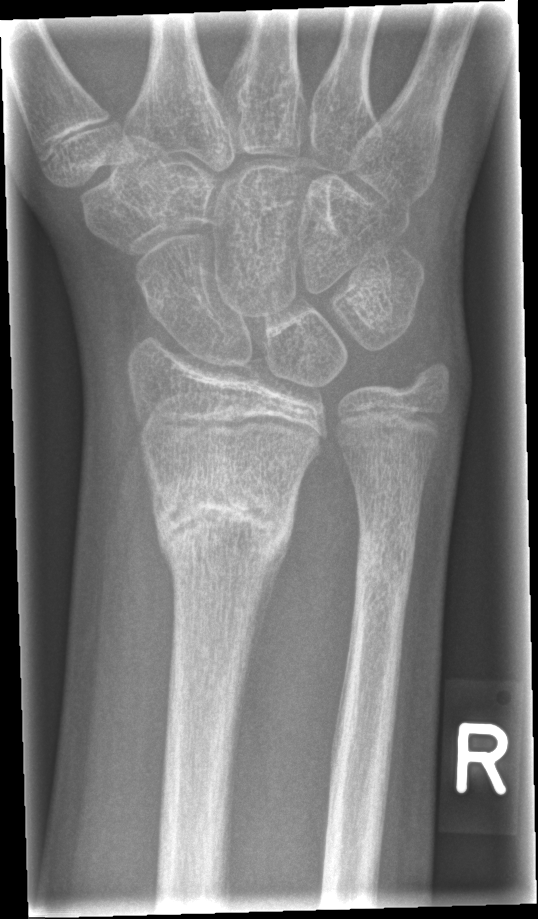 PA projection, Rt plain radiograph of the wrist.
AO code 23-M/3.1.
Osteopenia.
Periosteal reaction identified at 233 532 290 766.
Fracture identified at 146 456 303 582 | 353 531 412 606.